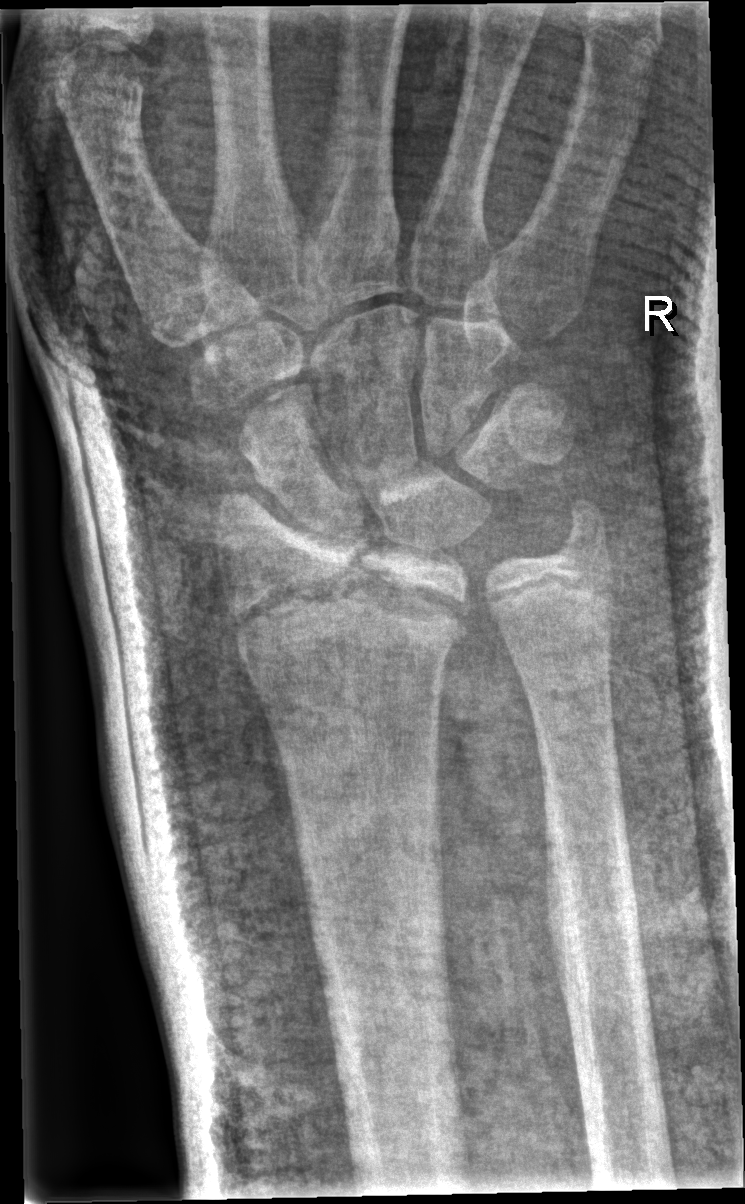

PA/AP view | right wrist plain radiograph of the wrist
Findings: (bounding boxes in image-pixel xyxy) Fracture classified AO/OTA 23r-E/4.1; 23u-E/7. Two Fx at [x1=218, y1=525, x2=471, y2=659] [x1=544, y1=506, x2=619, y2=579].